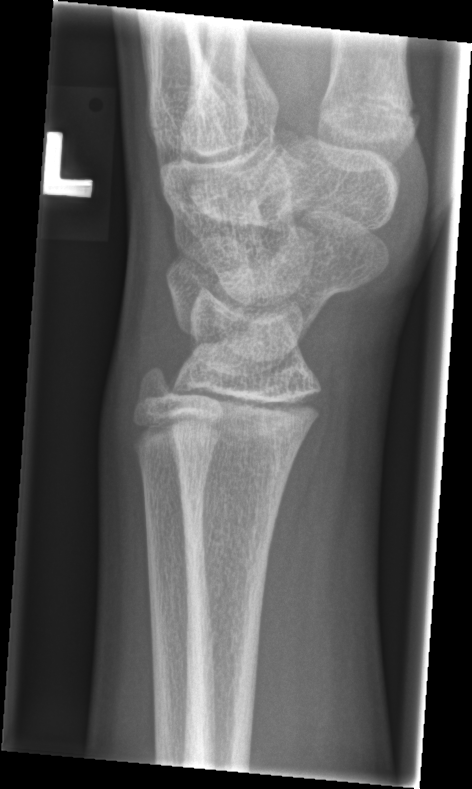

Lateral projection · Lt wrist radiograph · 472 x 789 px.
No Fx annotated.